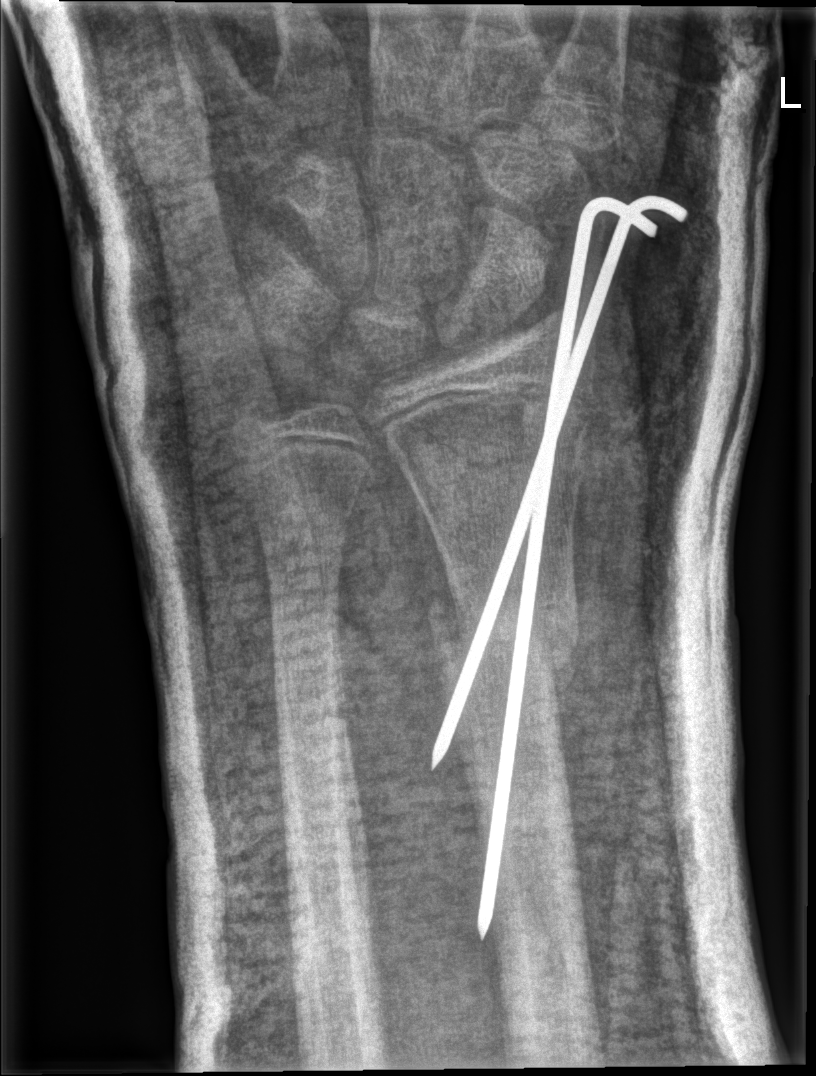 Left wrist XR, frontal, boy, 12.8 yo, cast present, detector: Siemens, image size 816x1076:
- One Fx at <431,597>-<580,689>.
- Metal identified at <427,190>-<690,944>.